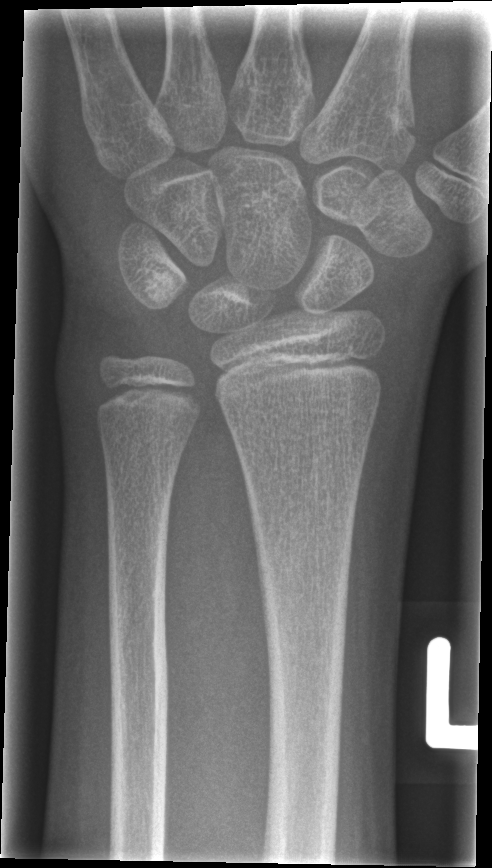

PA/AP projection; Lt pediatric wrist radiograph; 10.4-year-old female; 492 x 868 px —
• No fracture bounding box.